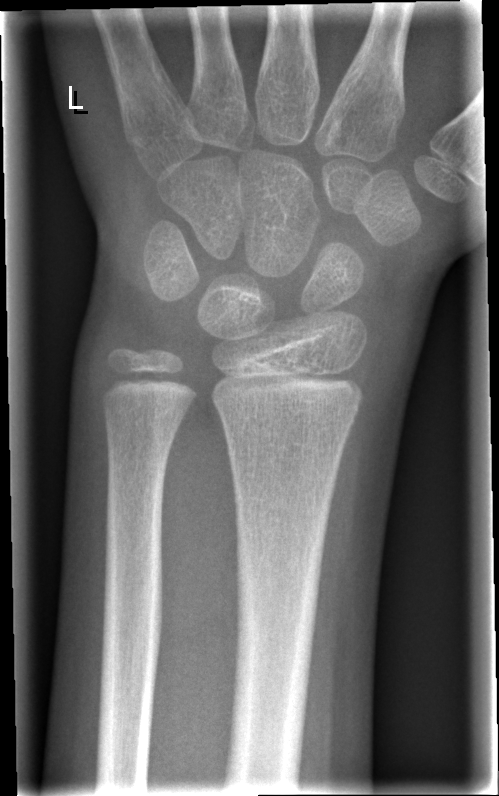
Left wrist radiograph · PA/AP · image 71.9 mm wide:
No fracture annotation.